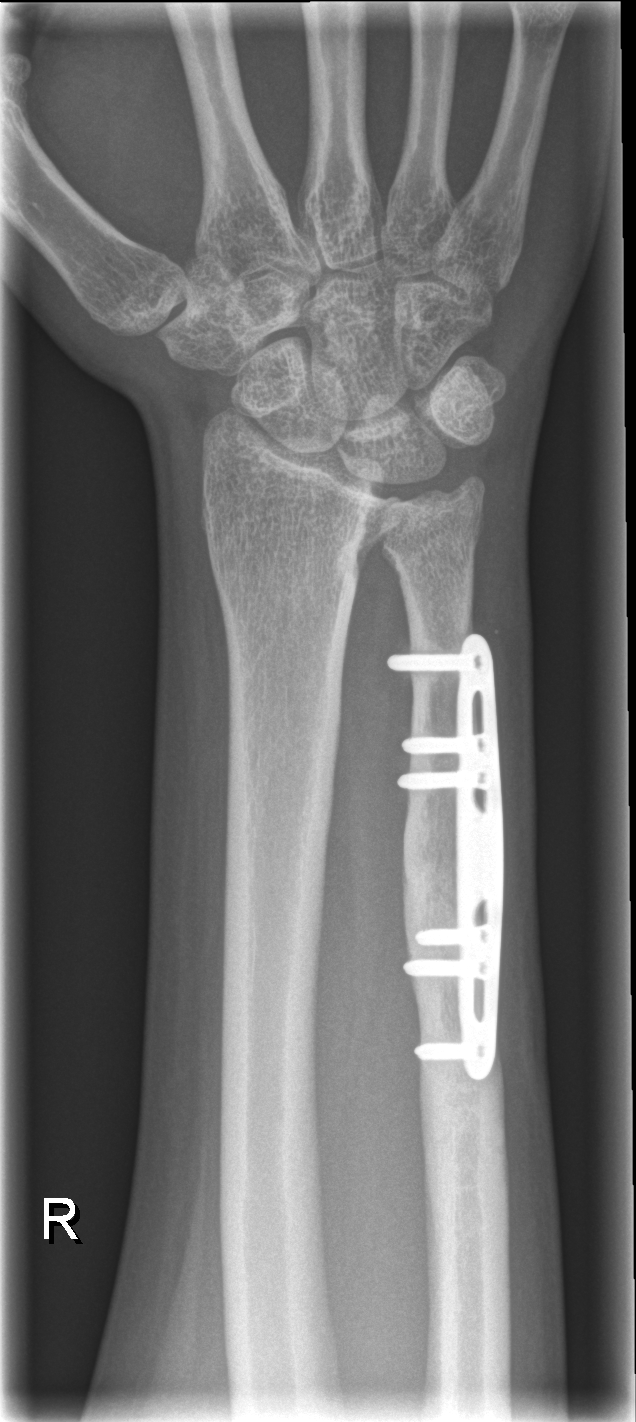

PA/AP projection, R wrist XR, pediatric patient (female, age 17.3), subsequent exam, 636 x 1422 px:
Findings: (bounding boxes in image-pixel xyxy) Metallic implant identified at [x1=386, y1=646, x2=504, y2=1080]. Fracture: none labeled.